PA, R wrist radiograph, follow-up study, image 78.9 mm wide:
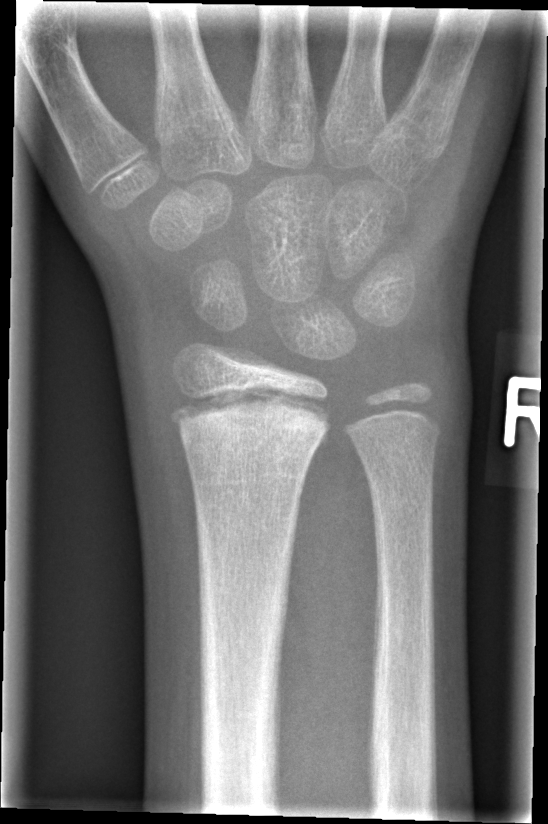
Fx — (165, 381, 336, 465).